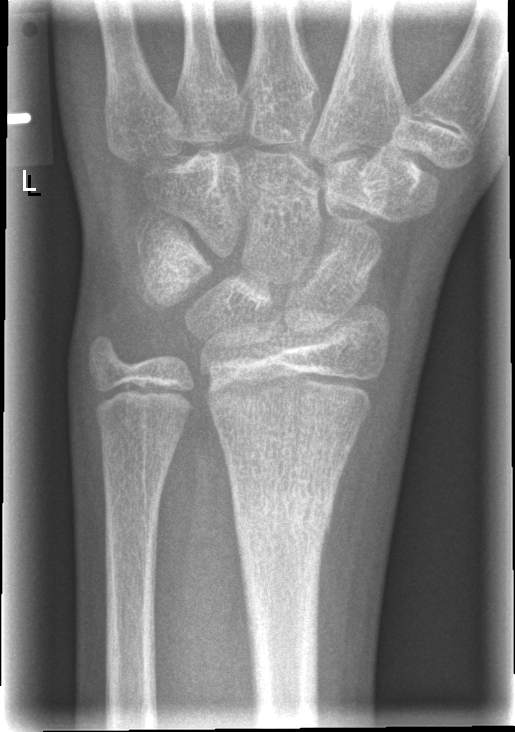

Left wrist plain radiograph of the wrist · posteroanterior view · 12.6-year-old female · image size 515x732
Osteopenia. Fx — [x1=226, y1=473, x2=340, y2=539]. AO/OTA classification: 23r-M/2.1.